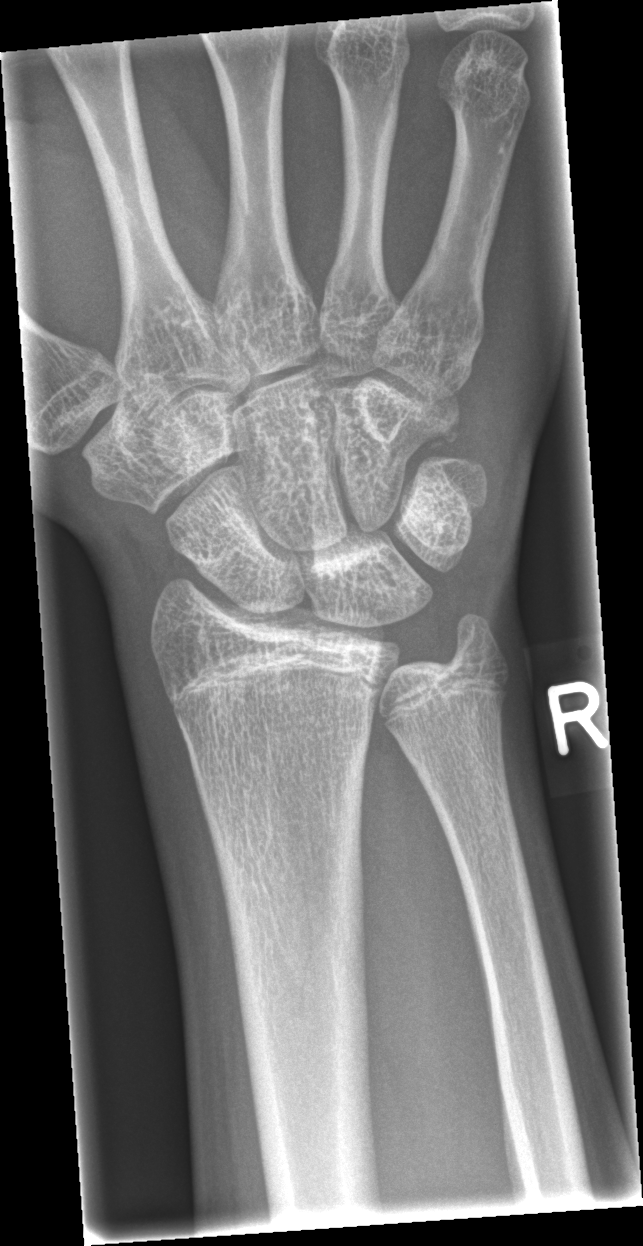

Posteroanterior | R wrist X-ray | 15.5-year-old boy | 92.6 mm image width.
No Fx annotated.